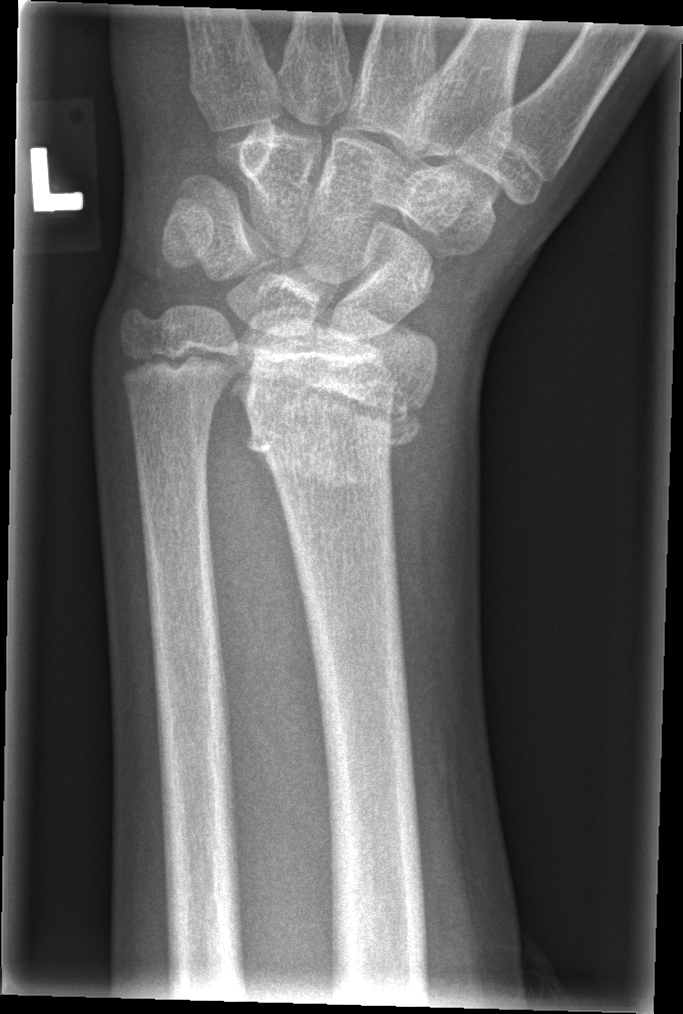 Left pediatric wrist radiograph; frontal; 683 x 1014 px:
Q: Any fracture seen?
A: One fracture at [x1=224, y1=335, x2=436, y2=491]
Q: What is the AO/OTA classification?
A: AO code 23r-E/2.1